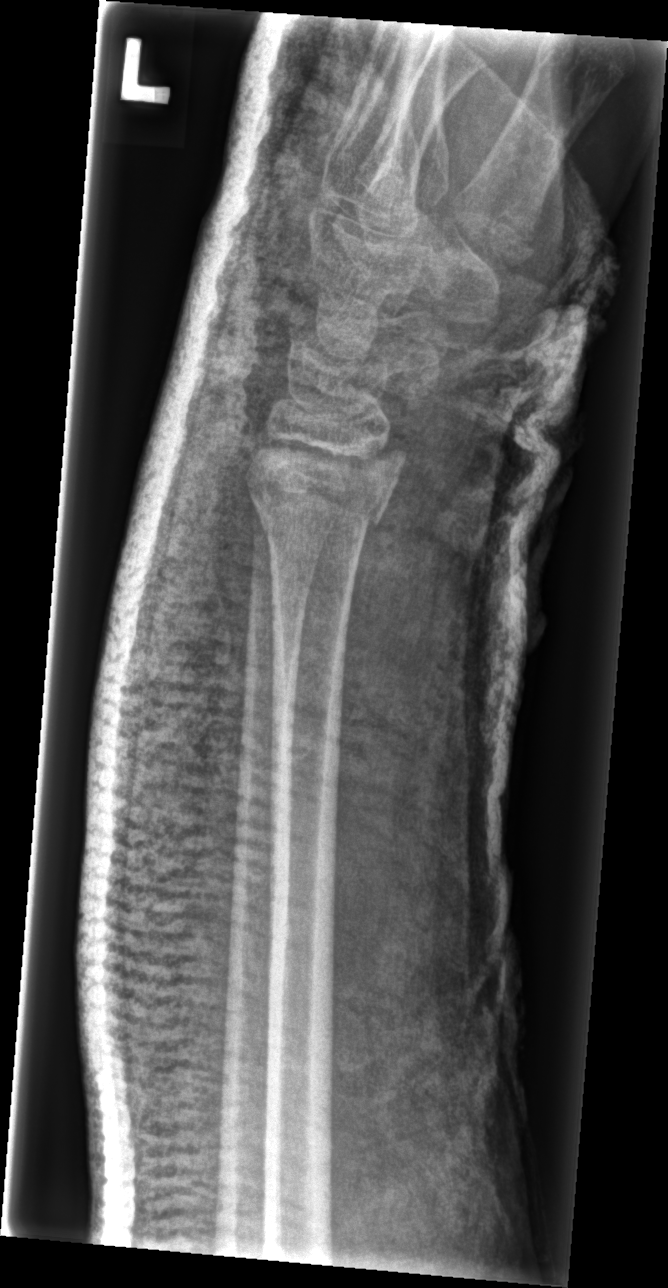

L wrist X-ray, lat, girl, 12.4 yo —
FINDINGS — (bounding boxes in image-pixel xyxy) AO/OTA classification: 23r-M/3.1; 23u-M/2.1; 23u-E/7. Bone fracture — (249, 458, 404, 536).